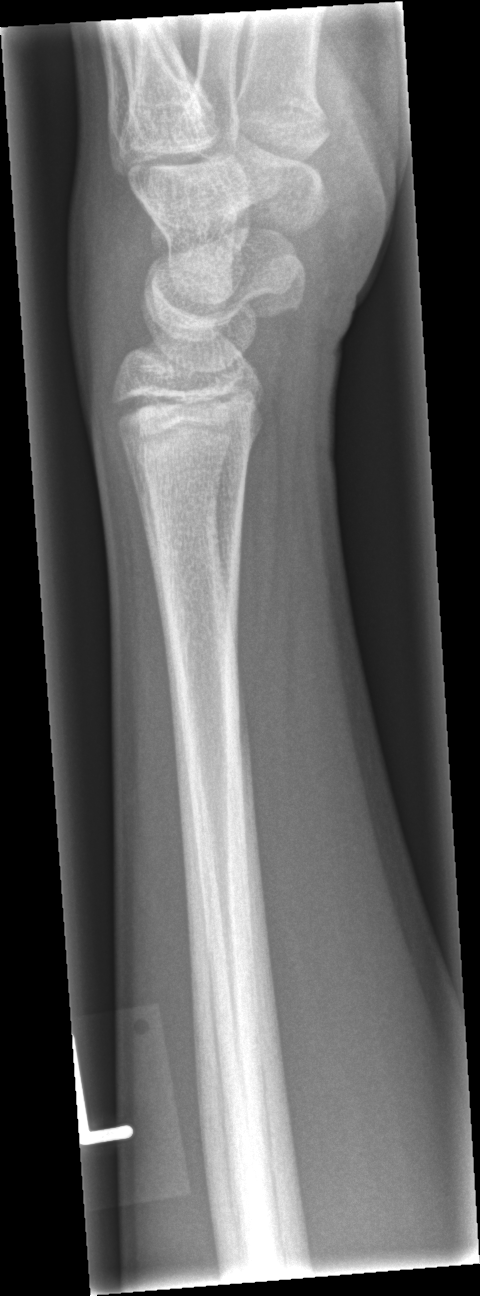 Lateral projection, L wrist XR, diagnosis uncertain, image size 480x1296 —
Soft tissue abnormality: 62 144 168 422. No Fx annotated.